Left wrist X-ray; lateral view: 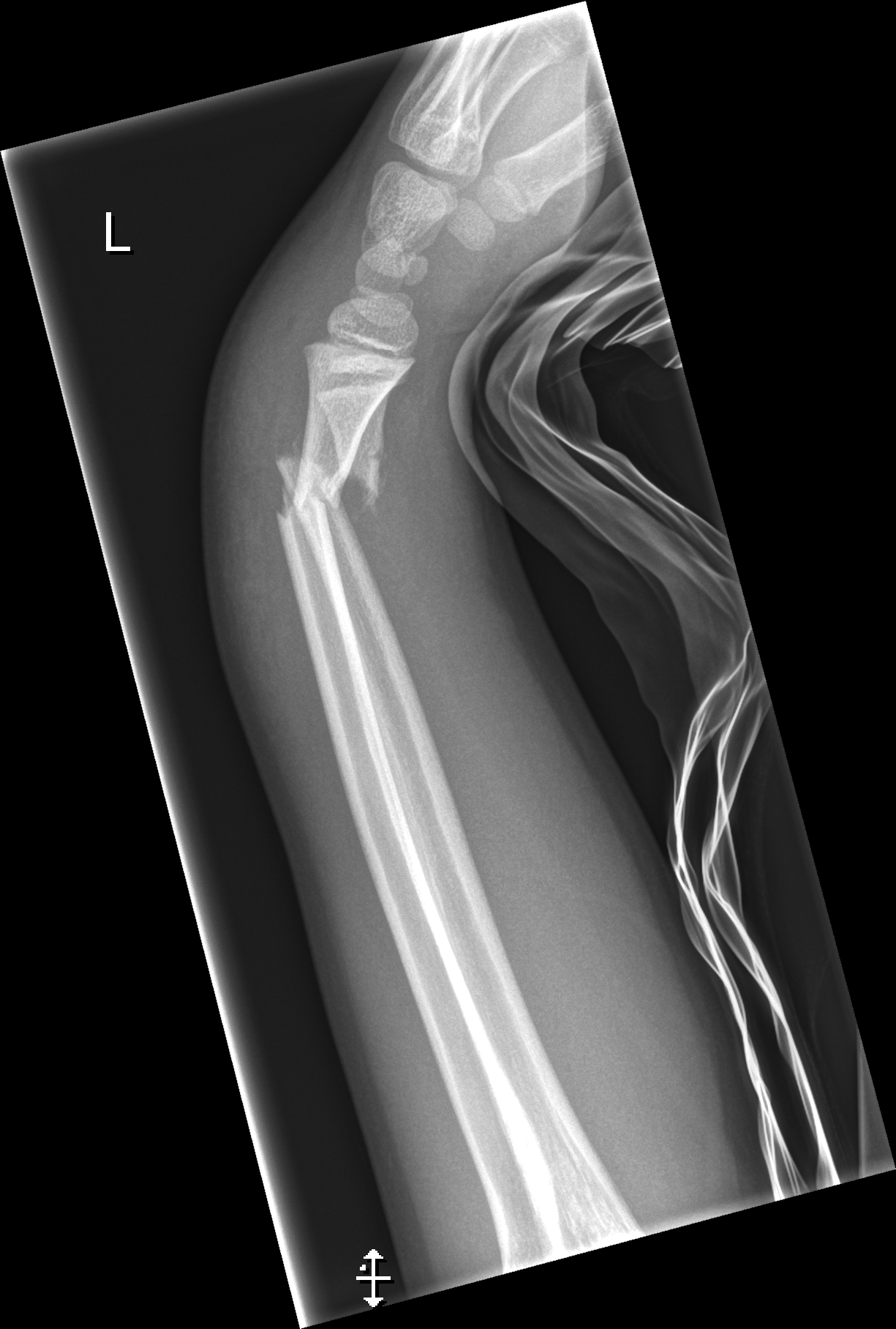
(boxes as x1,y1,x2,y2 (top-left / bottom-right, pixel units))
fracture: 1 @ <263,433>-<387,533>
AO/OTA: 23-M/3.1
pronator sign: 1 @ <358,372>-<427,618>
soft tissue abnormality: 1 @ <197,272>-<304,660>